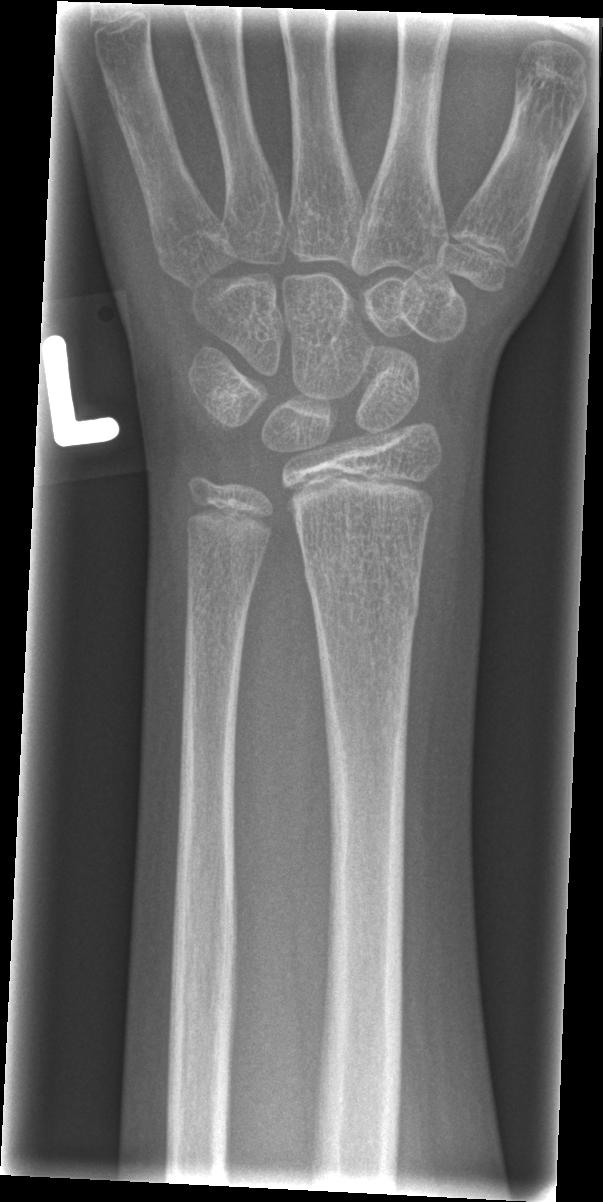

Lt wrist X-ray · posteroanterior · 12.4y F —
{
  "_coords": "bounding boxes in image-pixel xyxy",
  "ao": "23r-M/2.1",
  "fracture": "1 @ [301, 552, 426, 626]"
}